R wrist radiograph; frontal view; 600 x 1062 px —

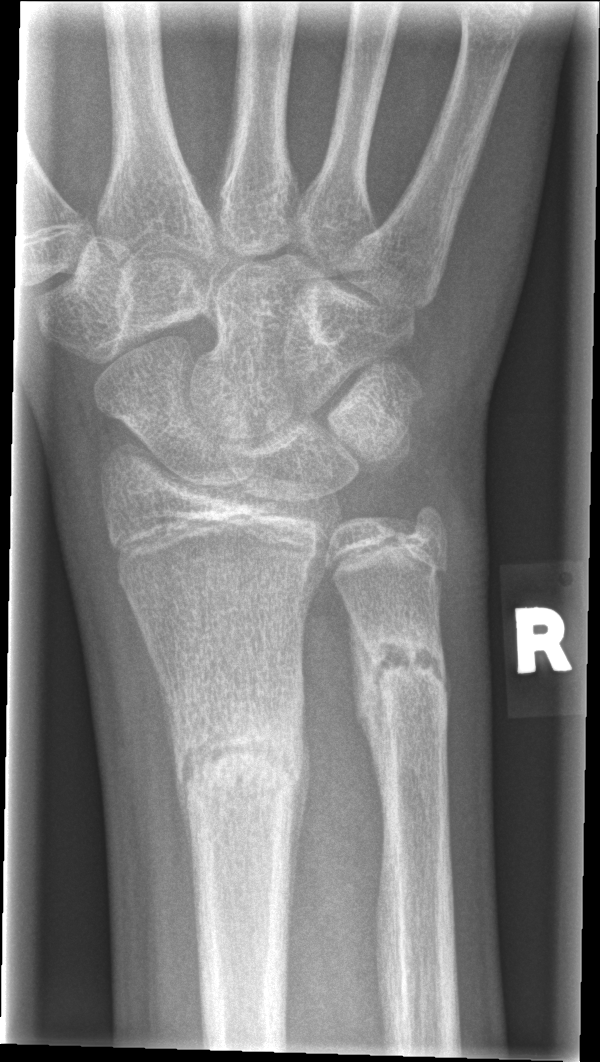
(bounding boxes in image-pixel xyxy)
Bone fracture = 2 @ [x1=170, y1=714, x2=310, y2=817] [x1=356, y1=621, x2=450, y2=710]
Osteopenia = present